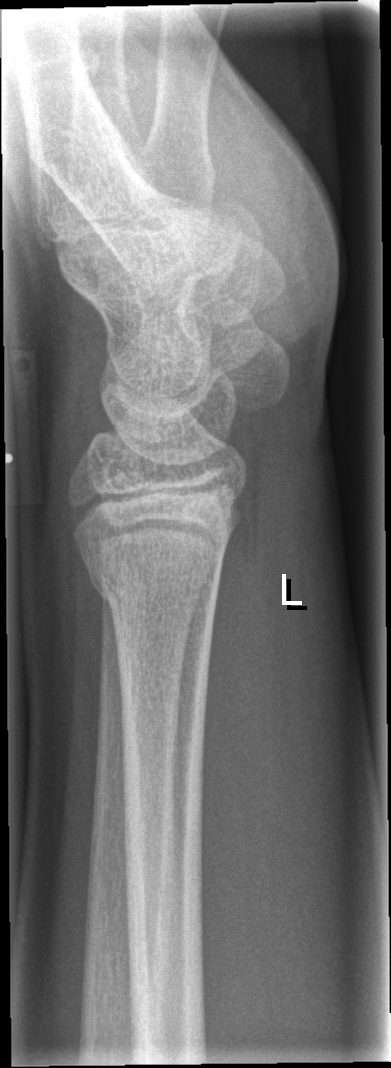

L wrist plain film; lat view; index exam; 391 x 1068 px.
Bone fracture: <77,520>-<234,614>.